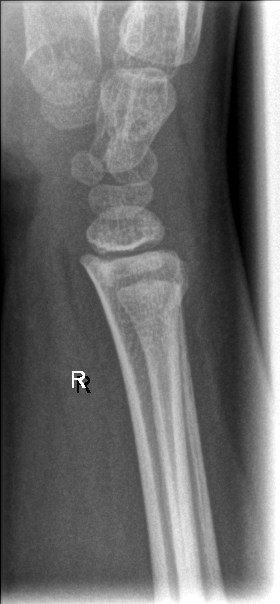

Lat projection | R wrist plain film | 6.6y F | image 40.3 mm wide
Pixel coordinates, top-left origin, xyxy.
AO/OTA classification: 23r-M/2.1.
One Fx at <96,273>-<194,323>.